Rt wrist radiograph; lateral; pediatric patient (boy, age 13.6)
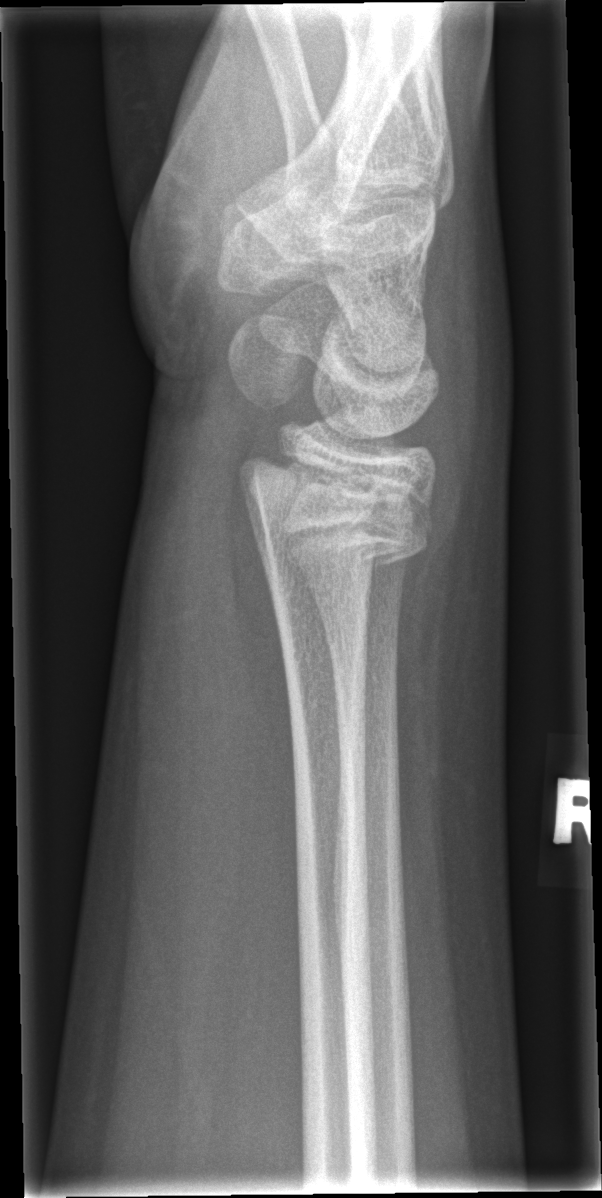
- One Fx at bbox(236, 445, 439, 567).
- Fracture classified AO/OTA 23r-E/2.1; 23u-E/7.